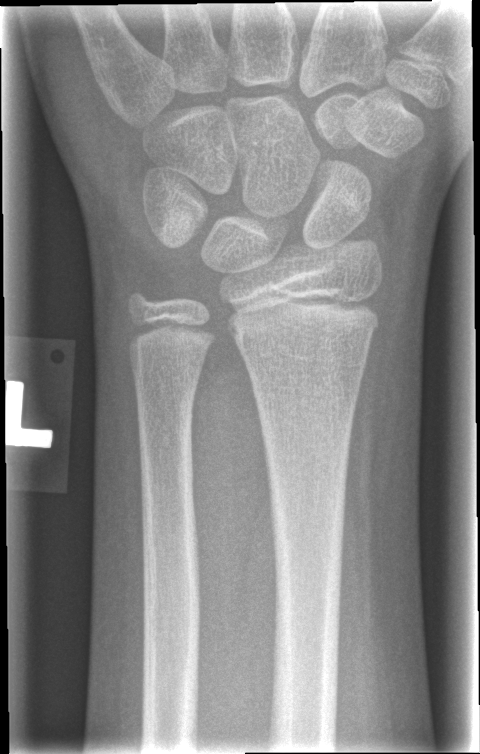

PA; Lt wrist plain film; presentation radiograph; 69.1 mm image width.
* No Fx annotated.